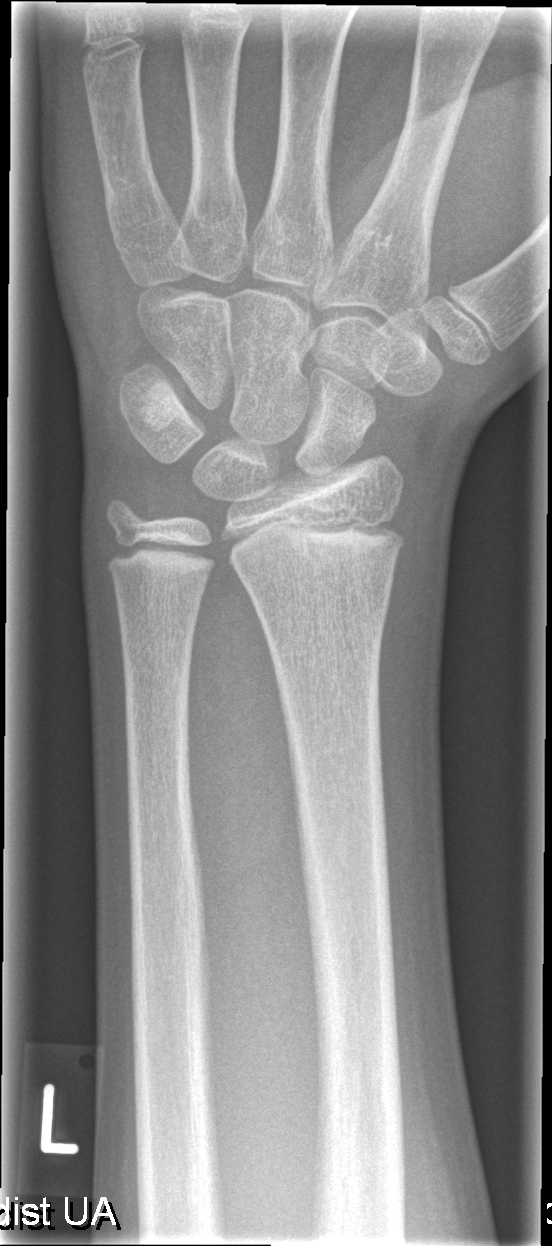

Frontal; Lt wrist X-ray; 552 x 1246 px:
- No fracture bounding box.